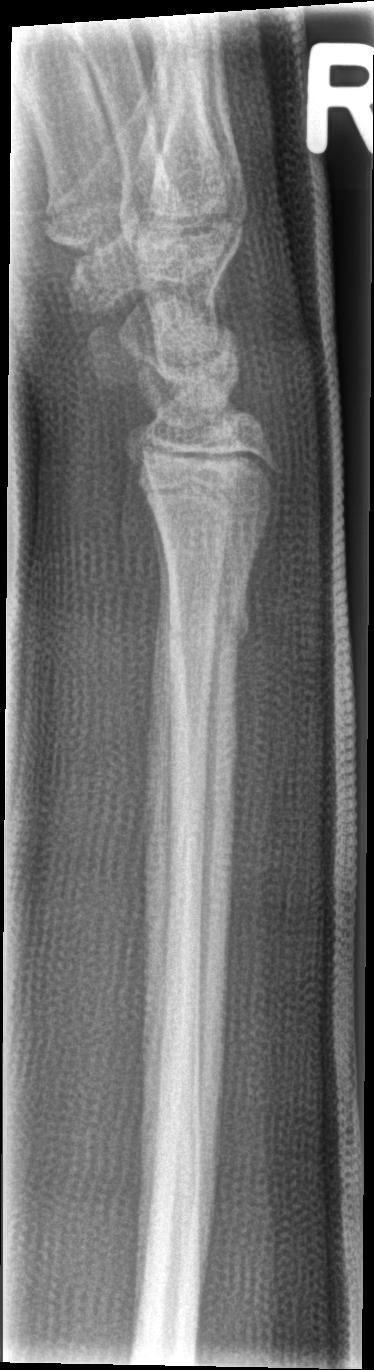 Lat view; Rt pediatric wrist radiograph; girl, 12.8 yo; subsequent exam; cast present; image 53.9 mm wide —
AO code 23r-M/3.1; 23u-E/7.
One fracture at (156, 592, 254, 650).